Posteroanterior, L plain radiograph of the wrist, 7.1-year-old male — 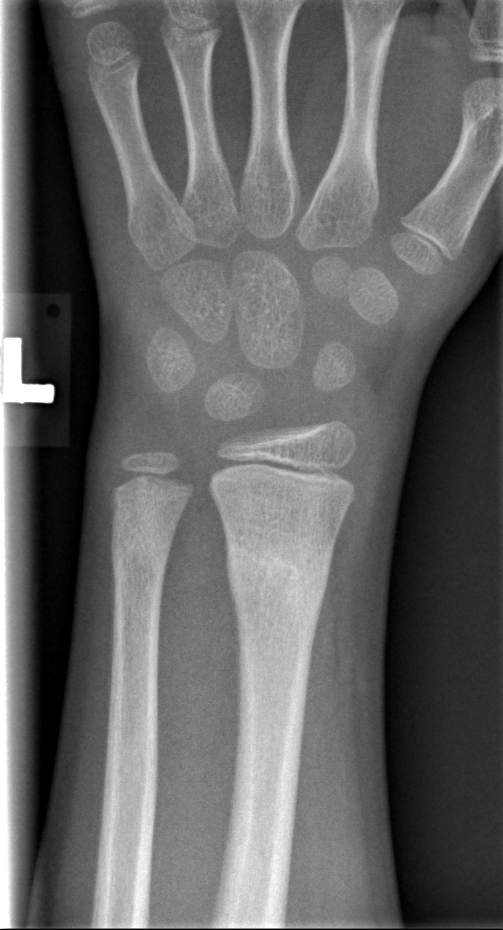

(boxes as x1,y1,x2,y2 (top-left / bottom-right, pixel units))
AO code: 23-M/2.1
Osteopenia: present
Fracture: bbox(224, 538, 334, 611), bbox(109, 526, 174, 578)